Left wrist pediatric wrist radiograph; posteroanterior; pediatric patient (female, age 8.3); cast in situ; image size 620x1044 —
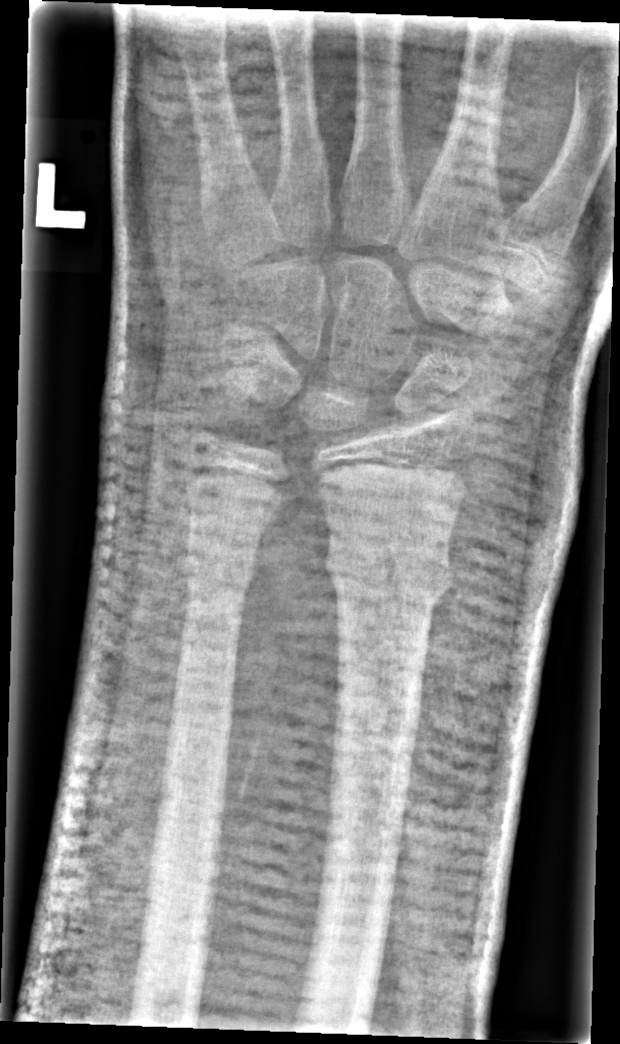
Pixel coordinates, top-left origin, xyxy.
Fracture classified AO/OTA 23-M/3.1.
Bone fracture identified at 317 541 453 608; 181 541 259 601.